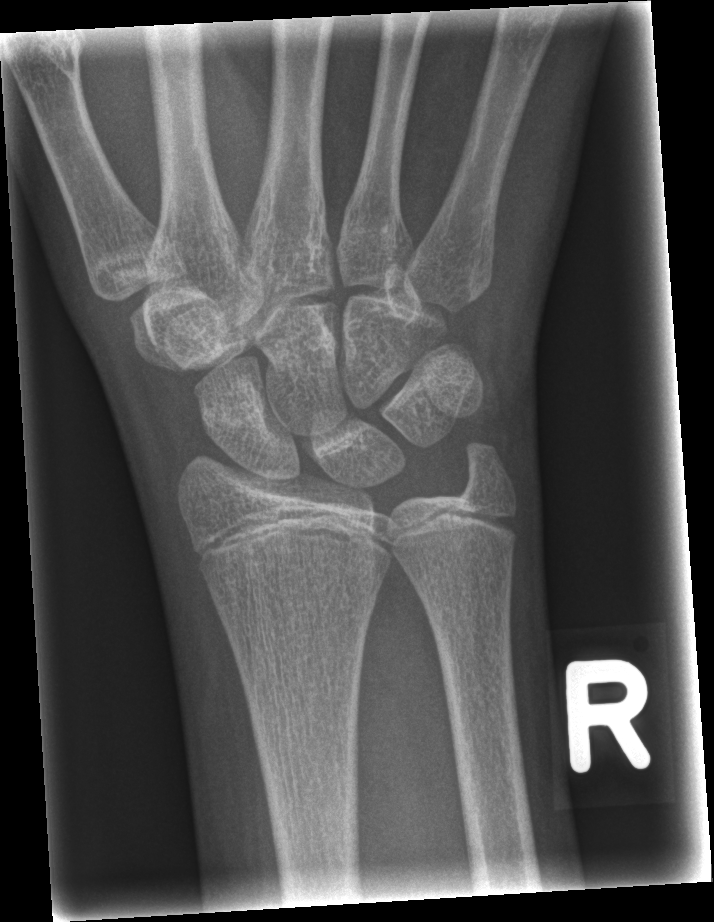 PA/AP projection · R wrist radiograph · female, 13.6 yo · 714 x 922 px
No fracture labeled.